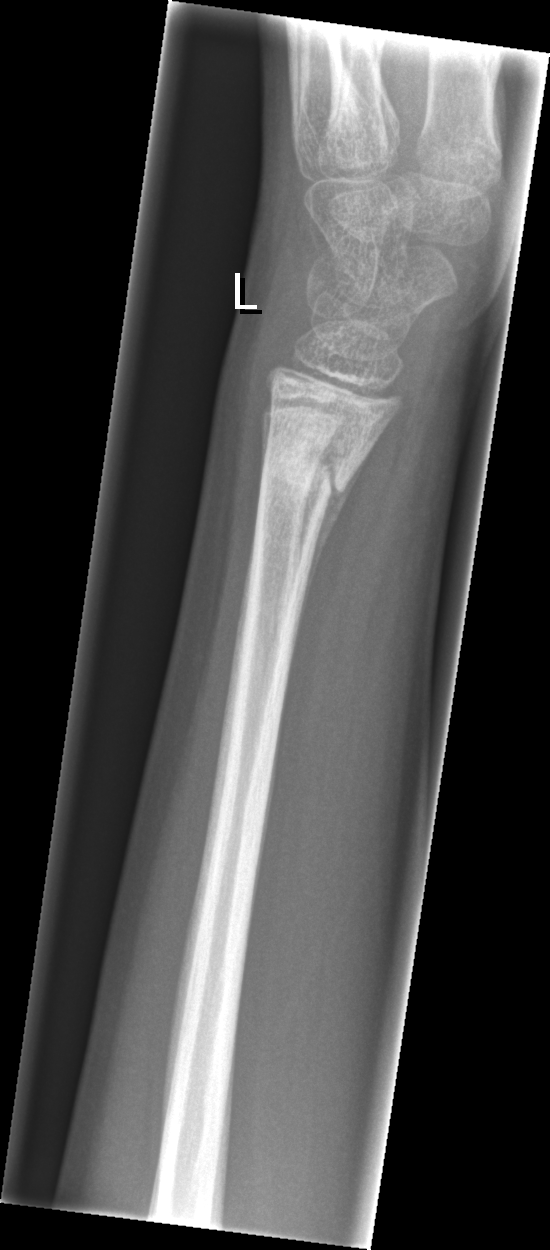
Lateral, L plain radiograph of the wrist, boy, 10.1 yo, follow-up, acquired on Siemens
Findings: Periosteal reaction identified at (left=297, top=441, right=375, bottom=637). Bone fracture: (left=261, top=429, right=354, bottom=513). Osteopenic.